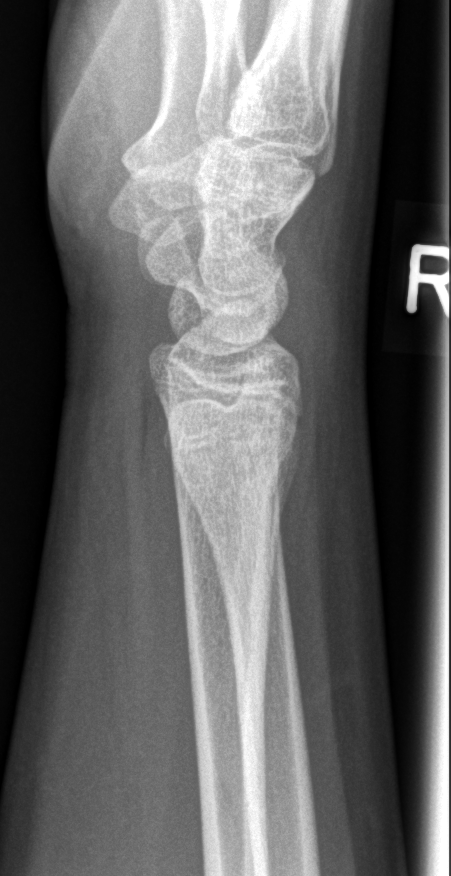

Lat · Rt wrist X-ray · image 64.9 mm wide:
Fx — (157, 400, 313, 521). Fracture classified AO/OTA 23r-M/2.1; 23u-E/7.